Lateral view · left wrist plain radiograph of the wrist · age 13.5 y, boy · cast present: 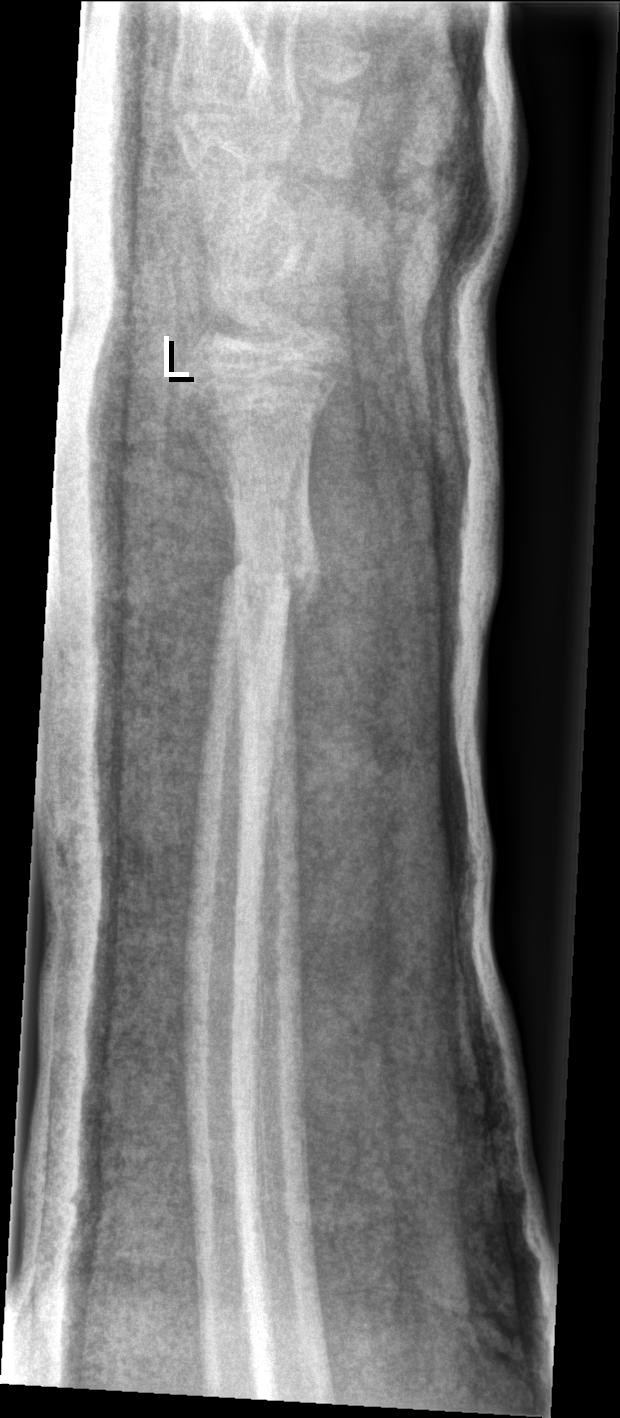

AO/OTA: 23r-M/3.1
Fx: 1 @ bbox(210, 549, 323, 619)